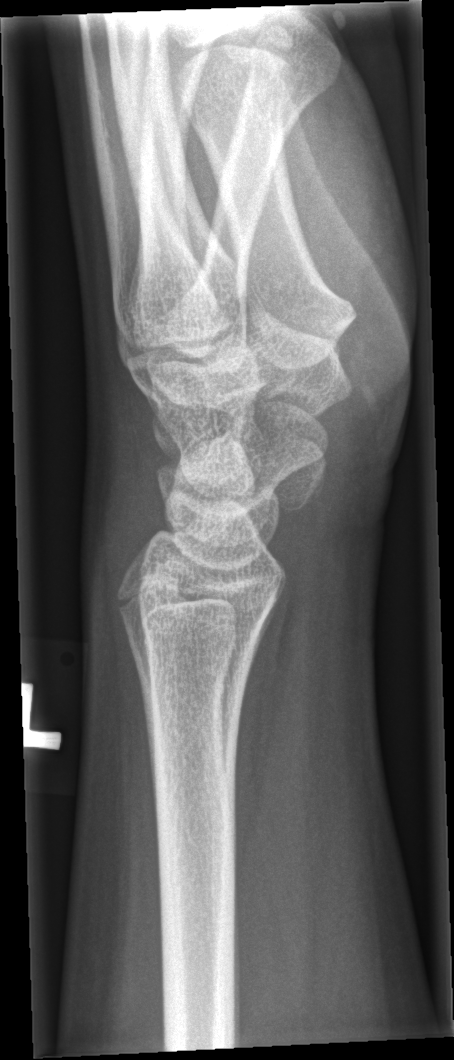

Lt wrist X-ray · lateral:
Q: Fracture present?
A: No fracture annotation